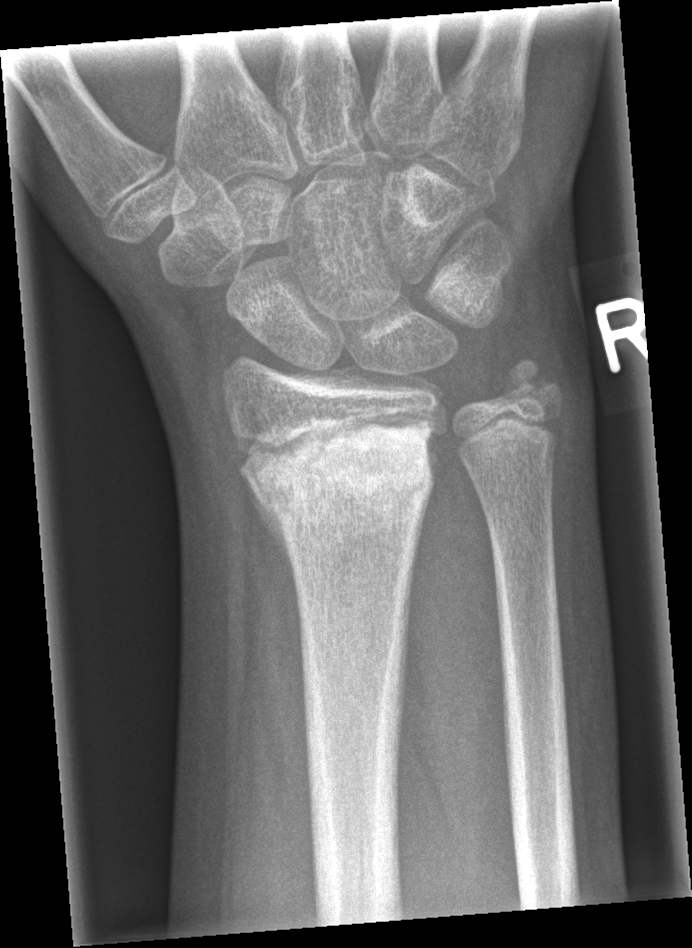

Posteroanterior view · right wrist X-ray · 13.2-year-old boy:
Bounding boxes in image-pixel xyxy. Periosteal thickening identified at bbox(245, 476, 295, 567). Fx identified at bbox(238, 407, 443, 546), bbox(498, 352, 566, 407).